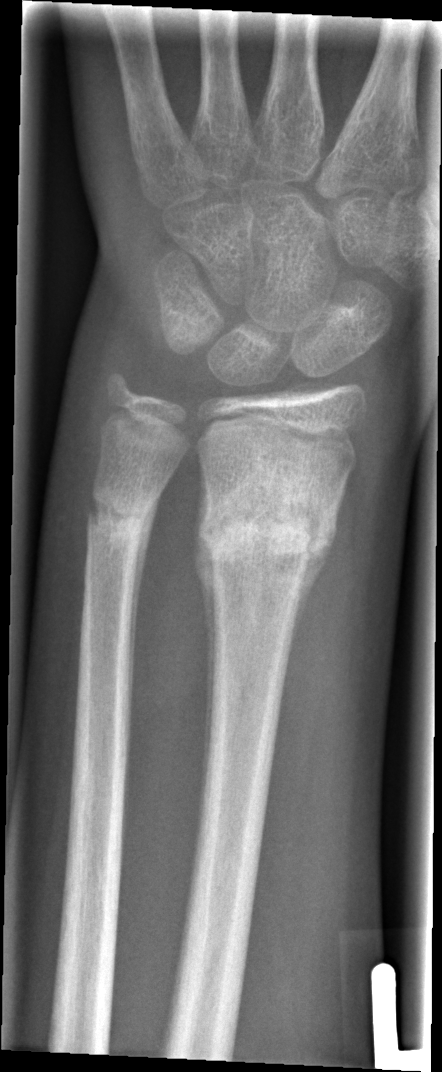

Lt pediatric wrist radiograph; AP view; follow-up study; Siemens —
Periosteal reaction identified at <127,473>-<173,742>, <187,475>-<220,823>, <287,538>-<337,670>.
Decreased bone density (osteopenia).
Fracture: <194,465>-<341,580>, <82,482>-<157,543>.
AO code 23-M/3.1.